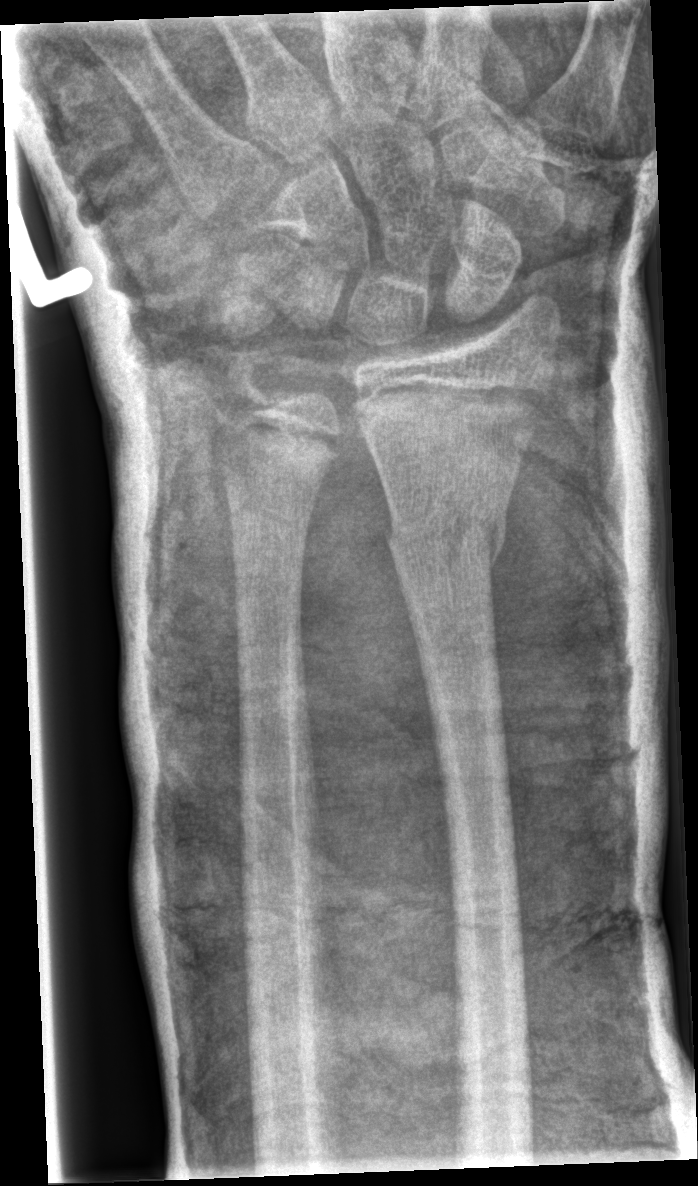 Lt wrist radiograph · posteroanterior projection:
Q: Is there a fracture?
A: Two bone fractures at (left=380, top=491, right=510, bottom=578), (left=206, top=344, right=285, bottom=430)
Q: AO code?
A: AO code 23r-M/3.1; 23u-E/7